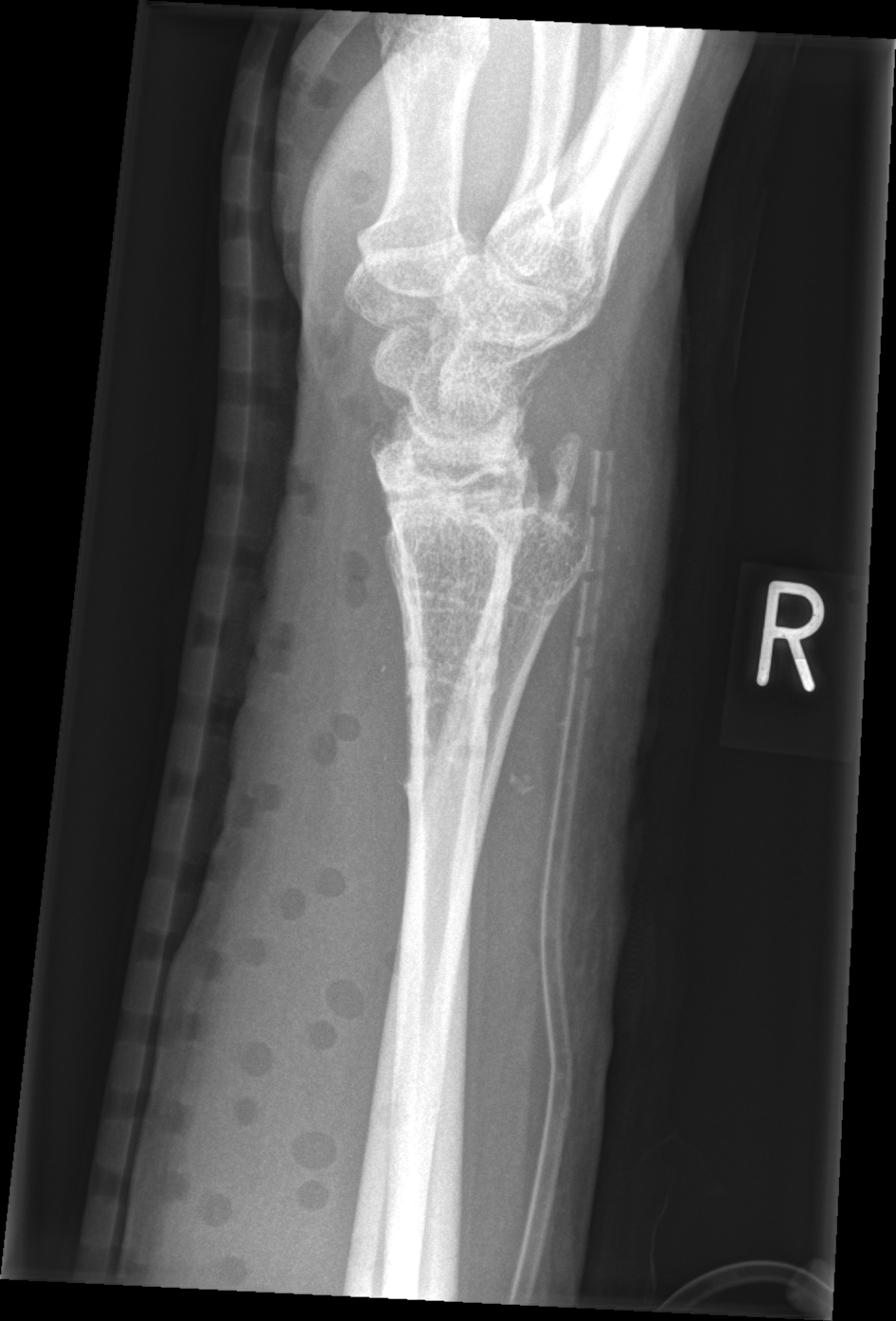

R wrist radiograph, lateral view, follow-up, 896x1321
osteopenia = present
osseous anomaly = 366,422,600,815
bone fracture = none labeled